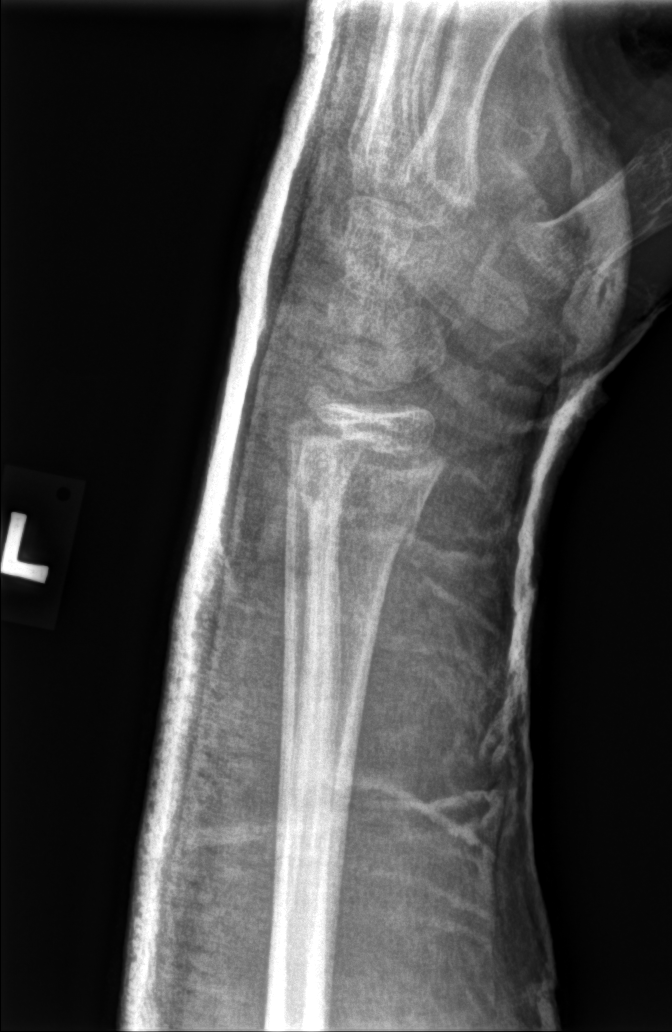

Lateral, left wrist X-ray, imaged through cast:
bone fracture = 1 @ <288,456>-<432,553>